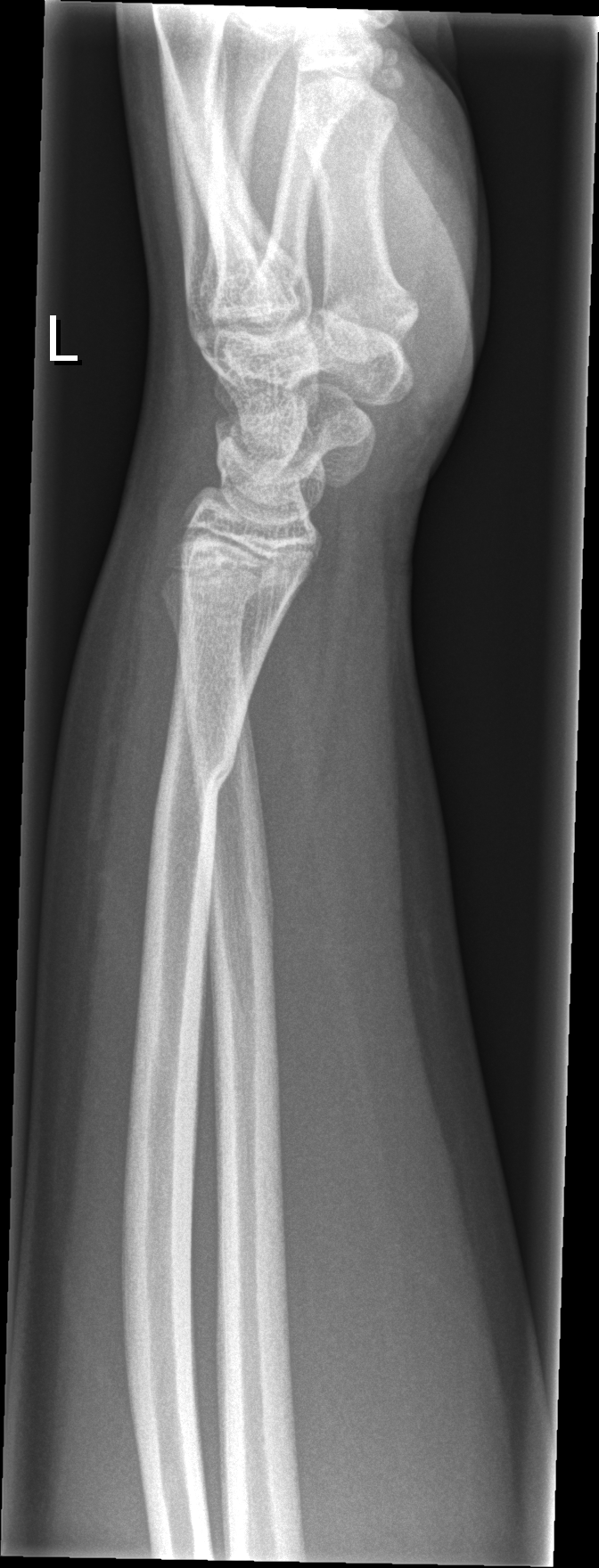

Lateral view; left wrist XR; initial study; 96.8 mm image width; image size 599x1568 —
Findings: One fracture at (154, 728, 238, 818). Fracture classified AO/OTA 23r-M/2.1.